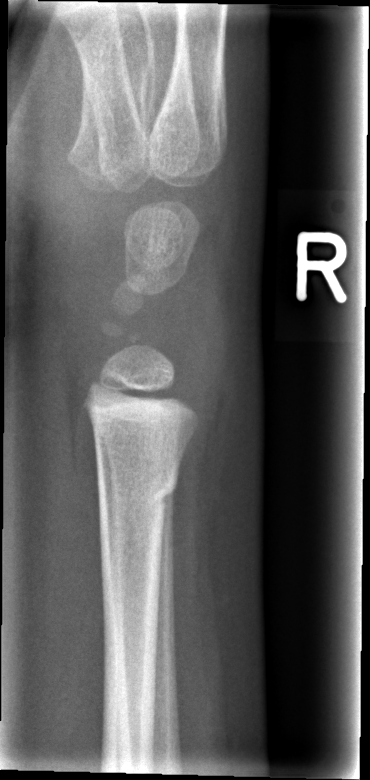 Lateral view | right plain radiograph of the wrist | pediatric patient (boy, age 4.4) —
AO/OTA classification: 23r-M/2.1.
Bone fracture identified at (95, 459, 184, 516).